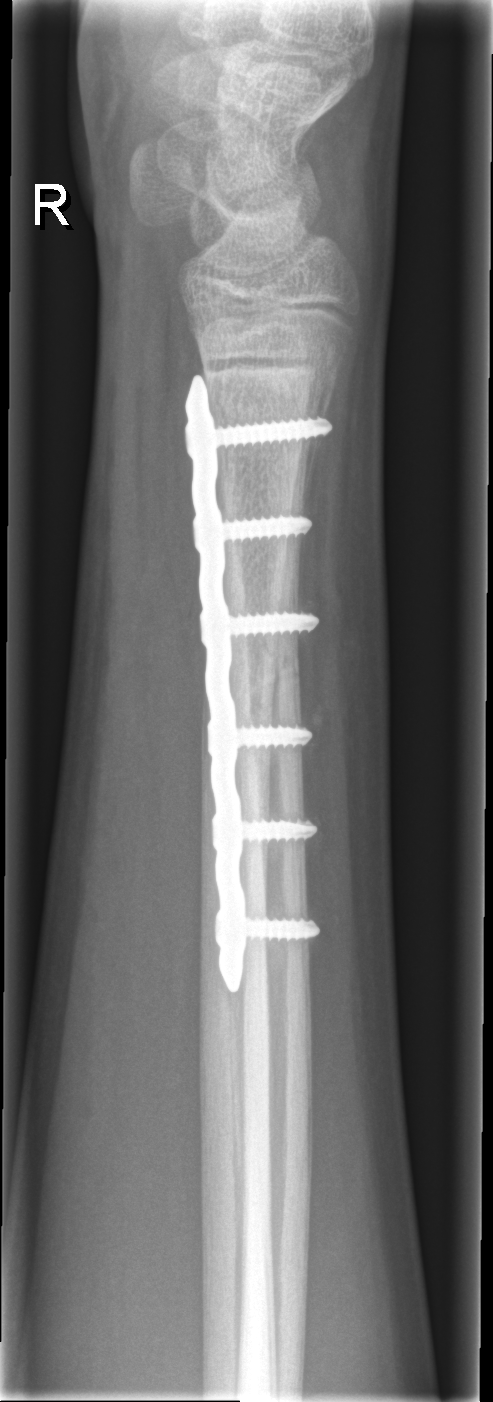
Rt pediatric wrist radiograph | lateral | 15.2-year-old male | Siemens
FINDINGS — Fracture present, though not clearly seen in this view. Fracture classified AO/OTA 23u-E/7. Metallic implant: (left=181, top=372, right=335, bottom=994).